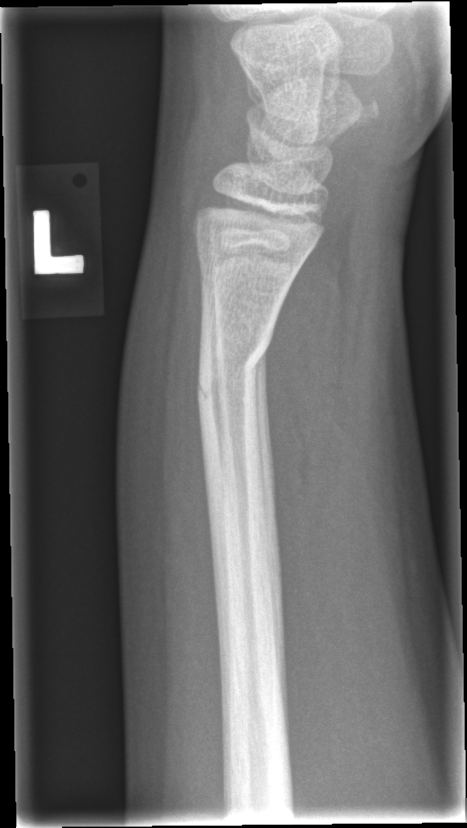 Left wrist plain film; lateral view —
AO/OTA: 23r-M/3.1; 23u-M/2.1
bone fracture: 1 @ (191, 320, 277, 431)
pronator quadratus fat-pad sign: 1 @ (264, 211, 351, 592)